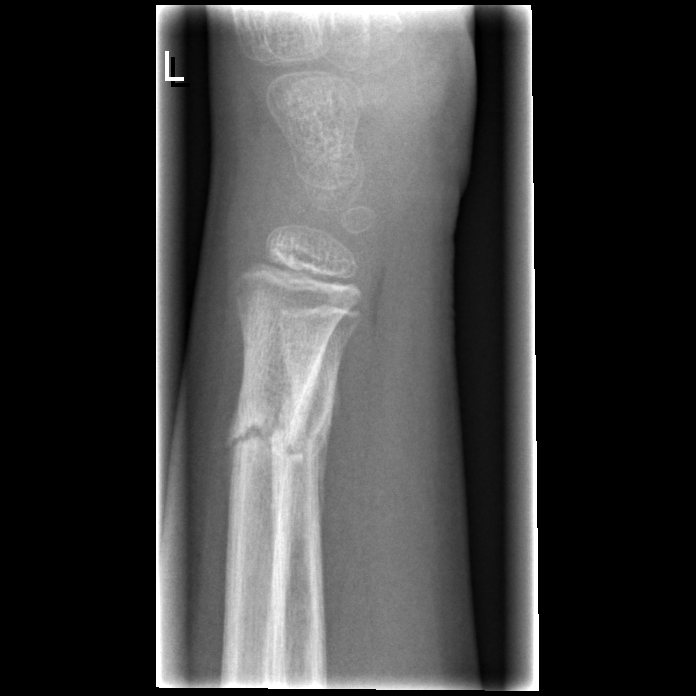 Lateral projection · left wrist X-ray · 7.7-year-old boy · follow-up · acquired on Agfa:
Bounding boxes in image-pixel xyxy. AO/OTA classification: 23-M/3.1. Reduced bone mineral density. Periosteal new bone: [313, 365, 342, 549]. Fracture identified at [268, 405, 334, 472], [223, 412, 301, 465].